Lt wrist XR | lat projection | female, 10.9 yo | image size 447x1286:

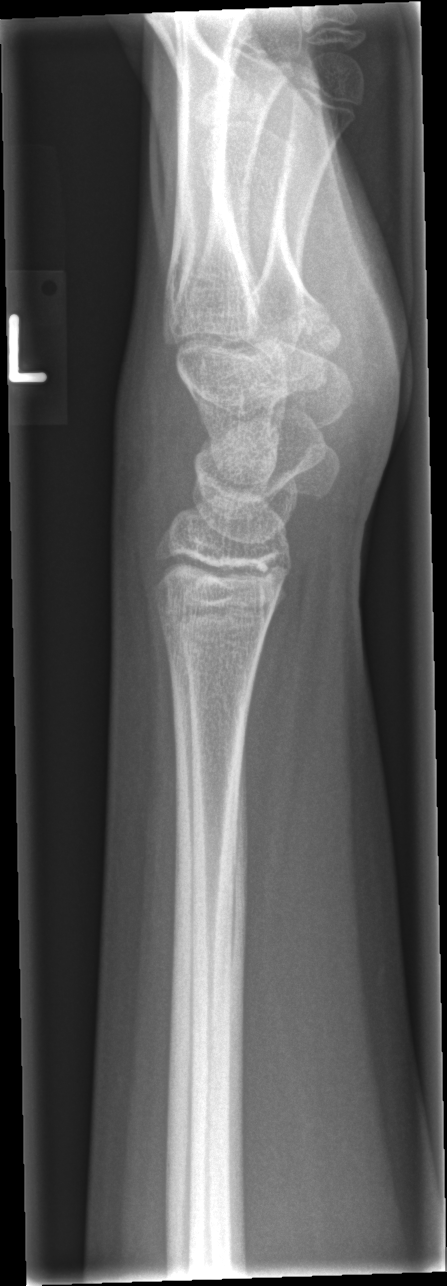

(boxes as x1,y1,x2,y2 (top-left / bottom-right, pixel units))
Fracture = none labeled
Soft-tissue swelling = [109, 324, 197, 523]